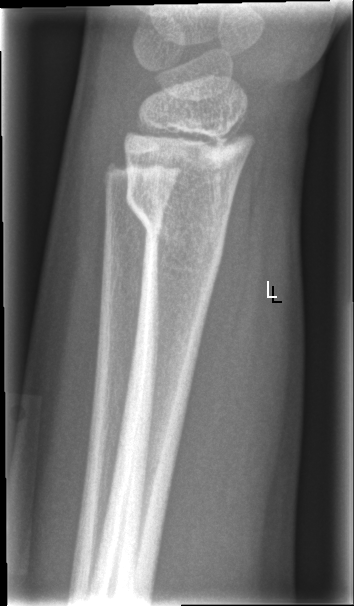

Left wrist plain film; lat; boy, 8.7 yo; image width 51.0 mm; 354x606 —
Findings: (coordinates are [x1, y1, x2, y2] in image pixels) Fracture classified AO/OTA 23r-M/2.1. One bone fracture at <123,179>-<235,261>.